PA/AP view, right wrist plain radiograph of the wrist 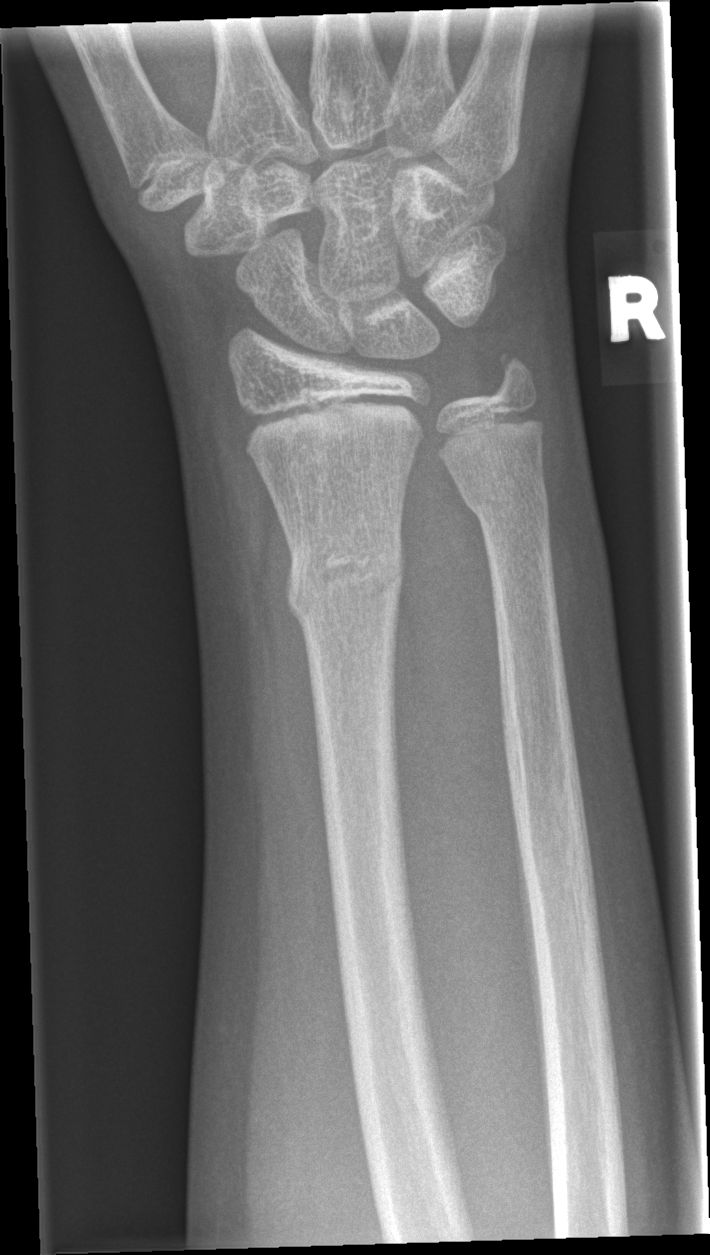

Three Fx at [x1=280, y1=540, x2=413, y2=631]; [x1=456, y1=470, x2=553, y2=530]; [x1=480, y1=344, x2=544, y2=404].